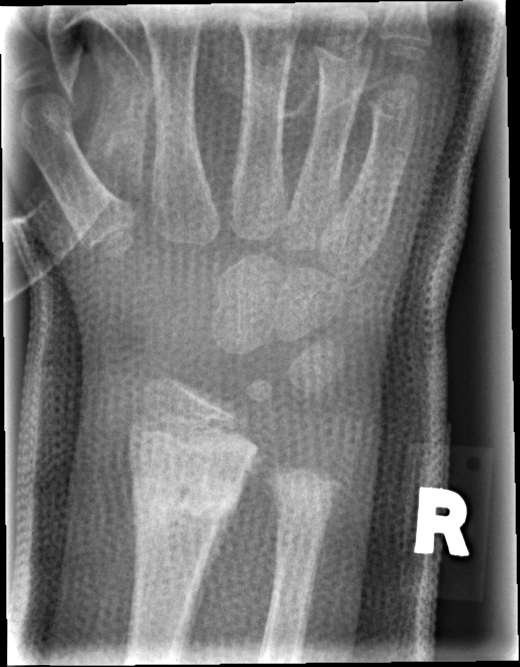
Frontal view | right wrist XR | pediatric patient (boy, age 4.6) | follow-up study | imaged through cast.
(bounding boxes in image-pixel xyxy)
AO classification = 23r-M/3.1; 23u-M/2.1
Bone fracture = 2 @ (left=121, top=466, right=247, bottom=536) (left=265, top=471, right=342, bottom=527)